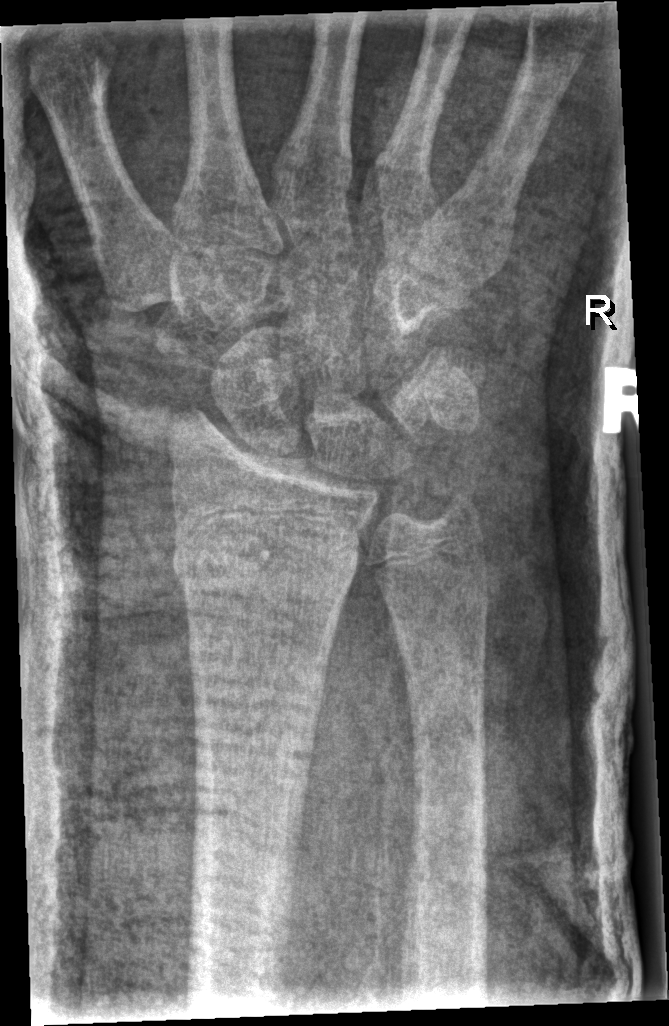
Frontal projection · Rt wrist plain film · pediatric patient (girl, age 15) · imaged through cast.
AO code 23r-M/3.1; 23u-E/7.
Fracture identified at [x1=168, y1=518, x2=363, y2=615], [x1=423, y1=475, x2=485, y2=535].